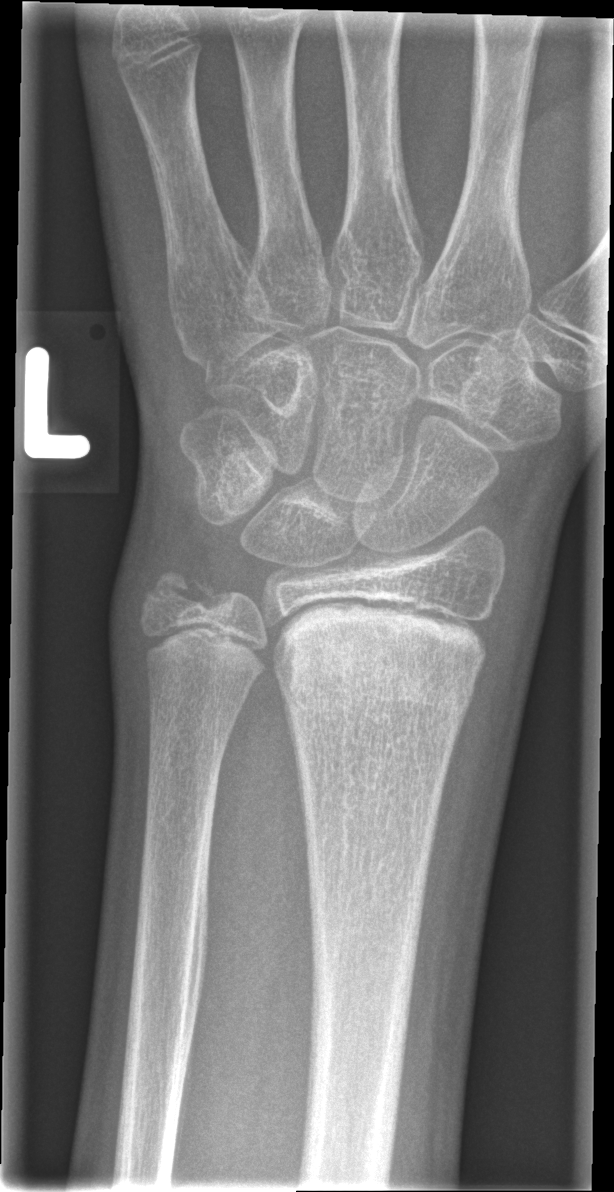 Posteroanterior view, Lt plain radiograph of the wrist —
Fracture classified AO/OTA 23r-M/3.1; 23u-E/7. Fx — [x1=275, y1=599, x2=494, y2=722]; [x1=136, y1=562, x2=226, y2=624]. Osteopenic.